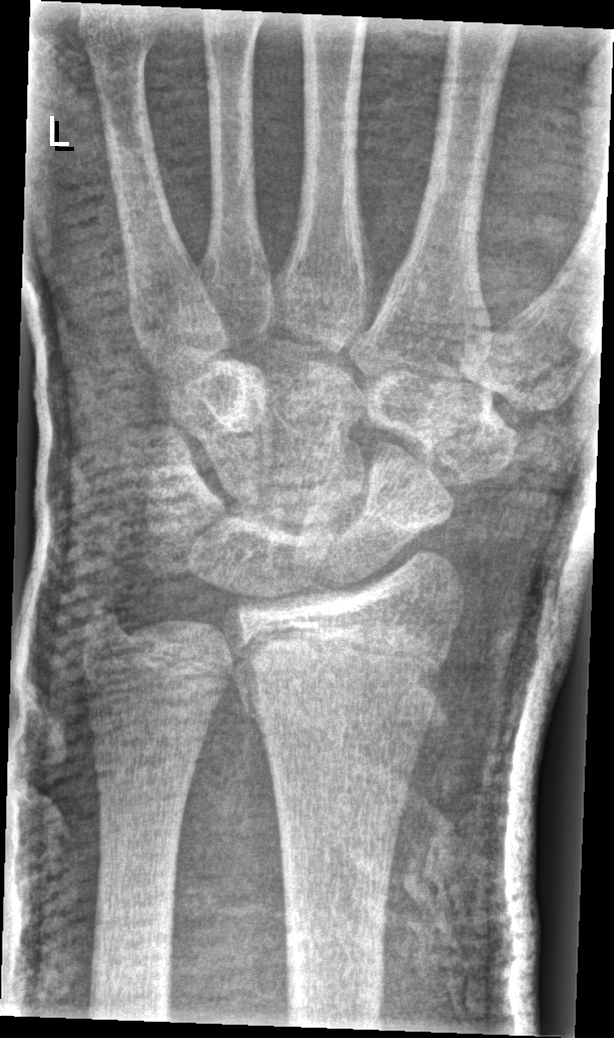
AP; left wrist X-ray; boy, 13.9 yo.
AO/OTA = 23r-E/2.1
Fracture = [229, 623, 455, 740]